Lat projection · Lt wrist radiograph · age 12 y, boy · acquired on Siemens · image 82.4 mm wide: 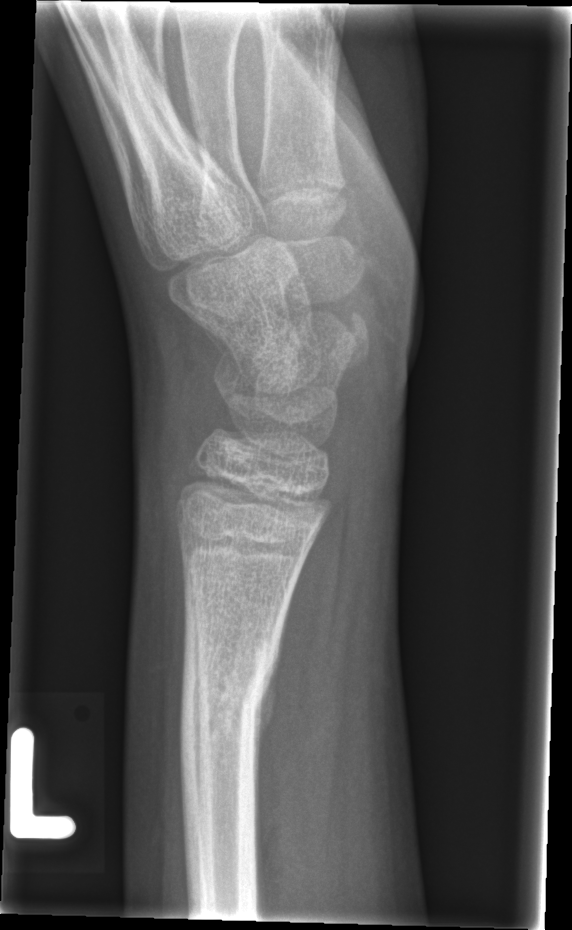
FINDINGS — Periosteal reaction: [x1=249, y1=635, x2=281, y2=805]. Fx — [x1=180, y1=648, x2=278, y2=751]. Fracture classified AO/OTA 23r-M/2.1.